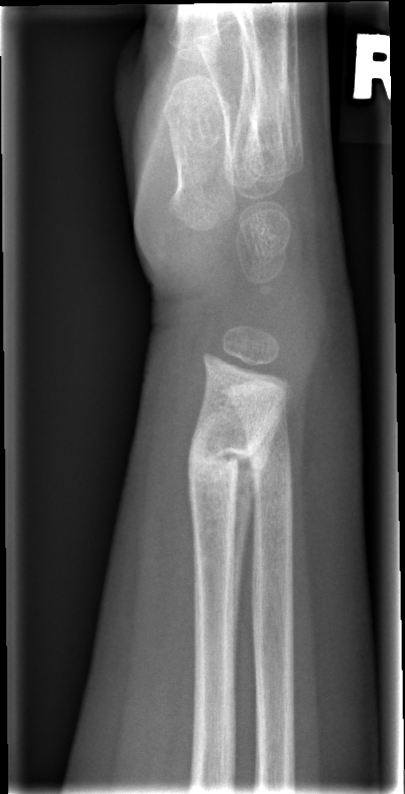

Rt wrist X-ray · lateral projection · detector: Siemens · 58.3 mm image width
AO code 23r-M/3.1; 23u-M/2.1. Fracture: bbox(185, 416, 263, 501). Periosteal reaction identified at bbox(232, 416, 281, 645). Decreased bone density (osteopenia).